Posteroanterior, R pediatric wrist radiograph, pediatric patient (boy, age 14.1):

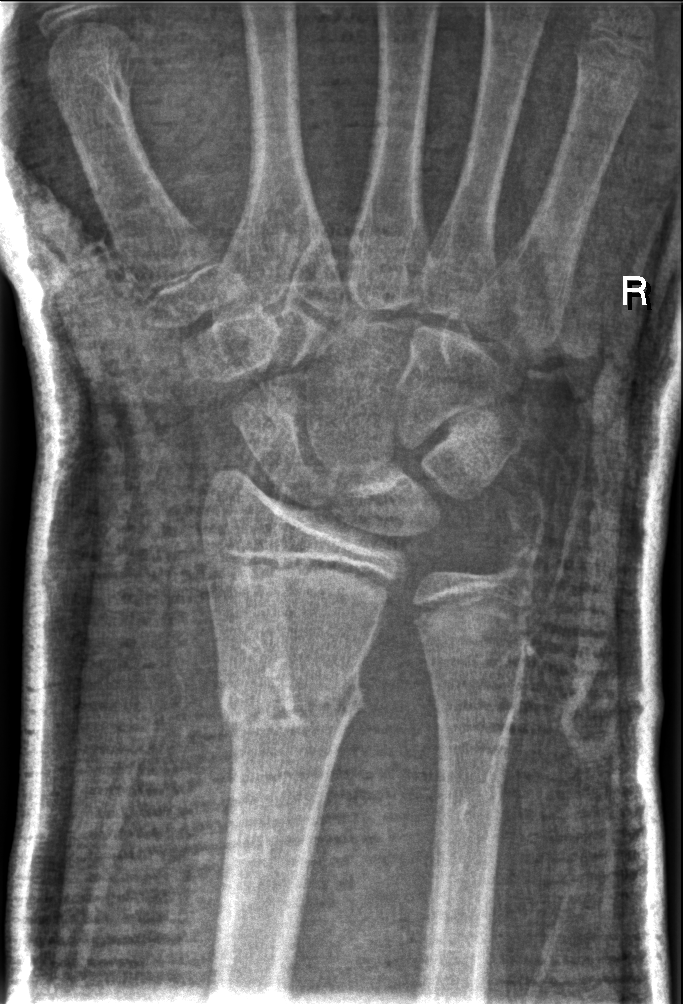
Findings: (boxes as x1,y1,x2,y2 (top-left / bottom-right, pixel units)) Fracture classified AO/OTA 23r-M/3.1; 23u-E/7. Fx — 210 658 374 745 | 484 527 553 599.